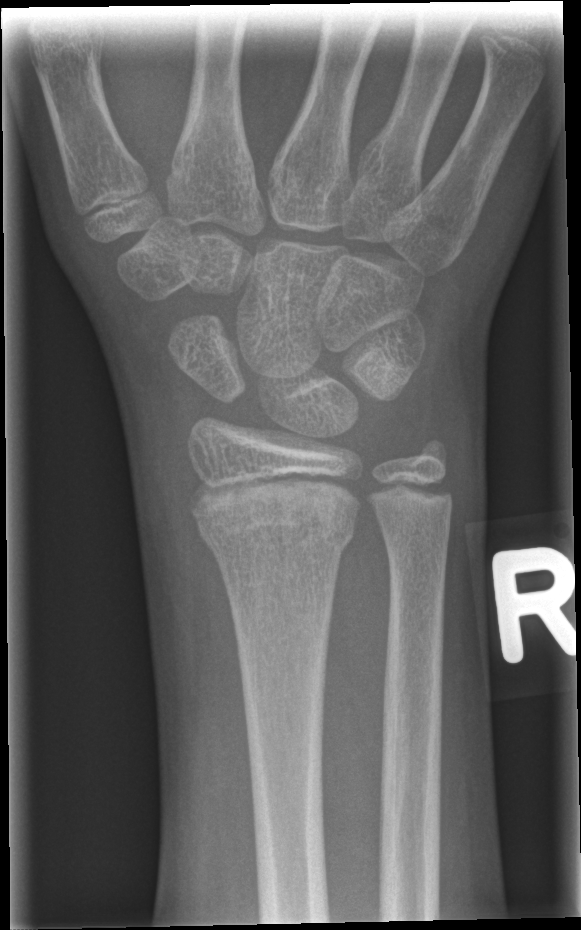
Frontal · right wrist plain film · 10.8y F
Bone fracture: <187,481>-<361,559>.